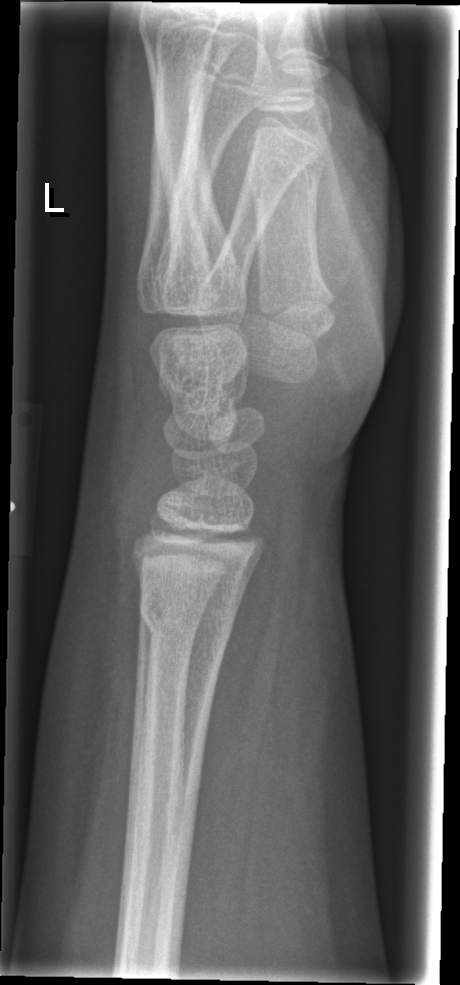
Lat projection; left wrist XR; index exam; detector: Siemens; image width 66.2 mm —
Q: AO code?
A: AO code 23r-M/2.1
Q: Any fracture seen?
A: Fracture — 137 583 241 643